Posteroanterior projection; right plain radiograph of the wrist; Siemens 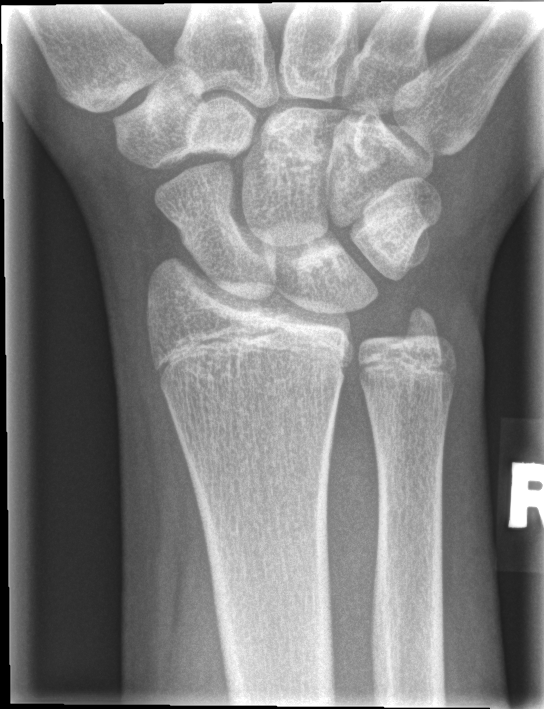
Findings: Fx: none.